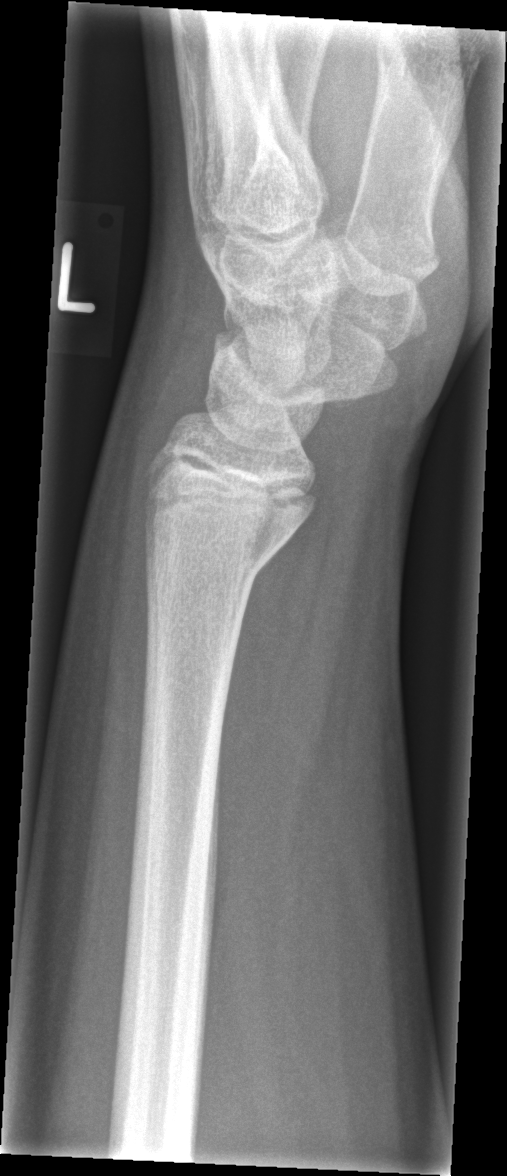
Left wrist plain film | lateral view | girl, 12.7 yo | detector: Siemens:
• Fx — [142, 521, 284, 601].